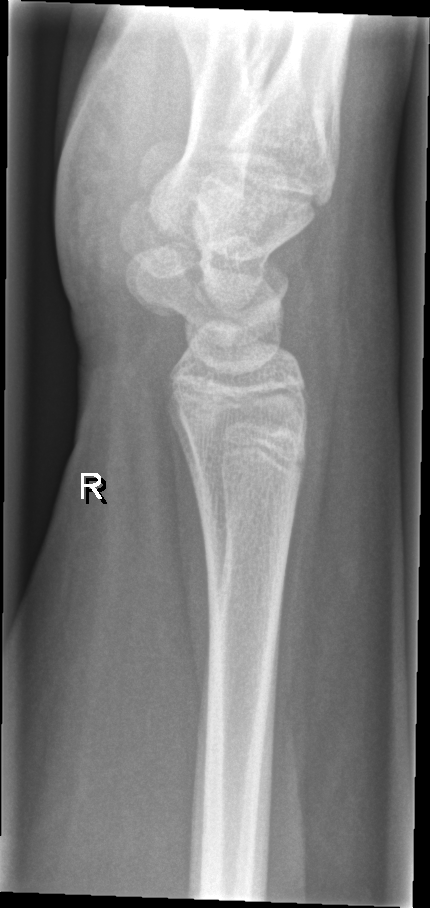

Right wrist XR · lat · age 13.5 y, female · index exam · 61.9 mm image width.
FINDINGS: Fx: none.